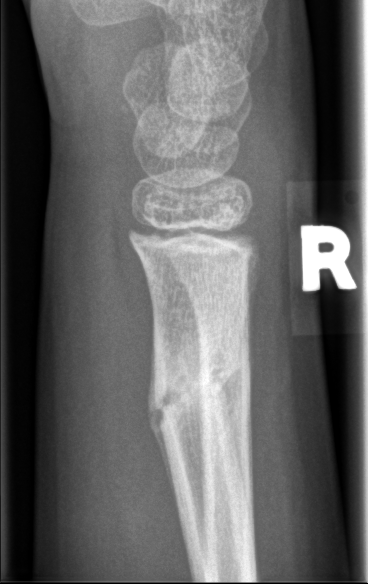

Lat projection; Rt wrist XR
Fx: (left=146, top=359, right=242, bottom=438)
AO classification: 23r-M/3.1
periosteal reaction: 1 @ (left=148, top=353, right=174, bottom=490)
osteopenia: present